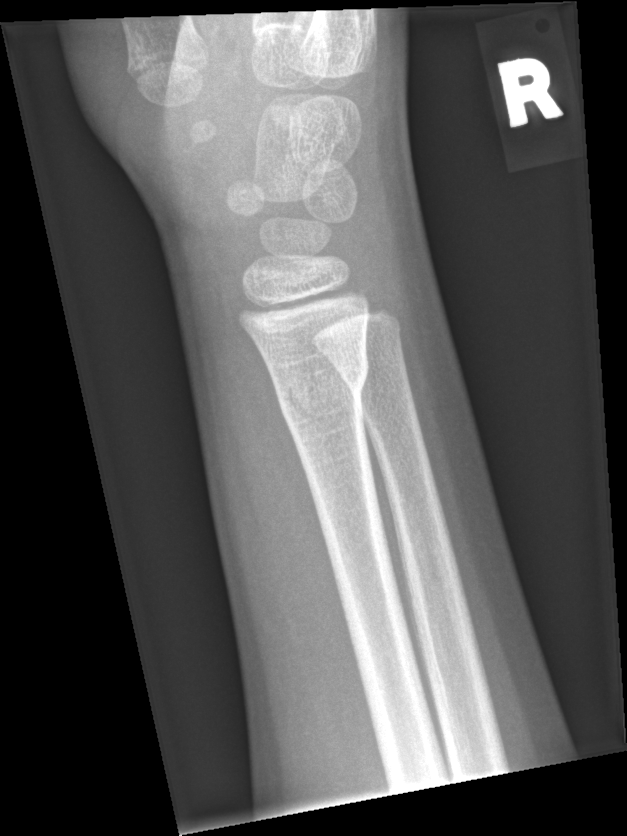

Lateral view · R wrist radiograph · 8y M · index exam.
(boxes as x1,y1,x2,y2 (top-left / bottom-right, pixel units))
AO code: 23r-M/2.1
Bone fracture: 1 @ 267,346,371,420